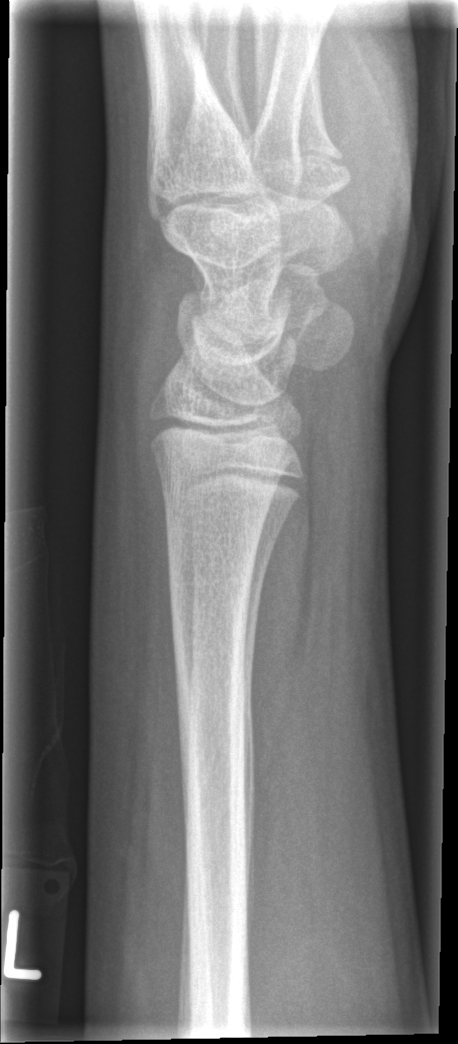 L wrist X-ray, lat view, pediatric patient (male, age 12), 458x1044:
fracture: none labeled